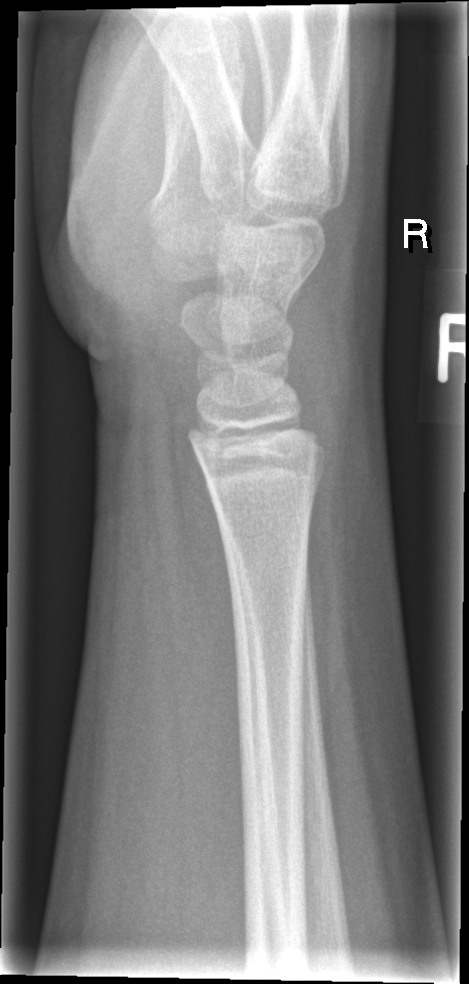 Lat view | Rt plain radiograph of the wrist | age 9.2 y, boy | initial study
Findings: Fracture: none labeled.